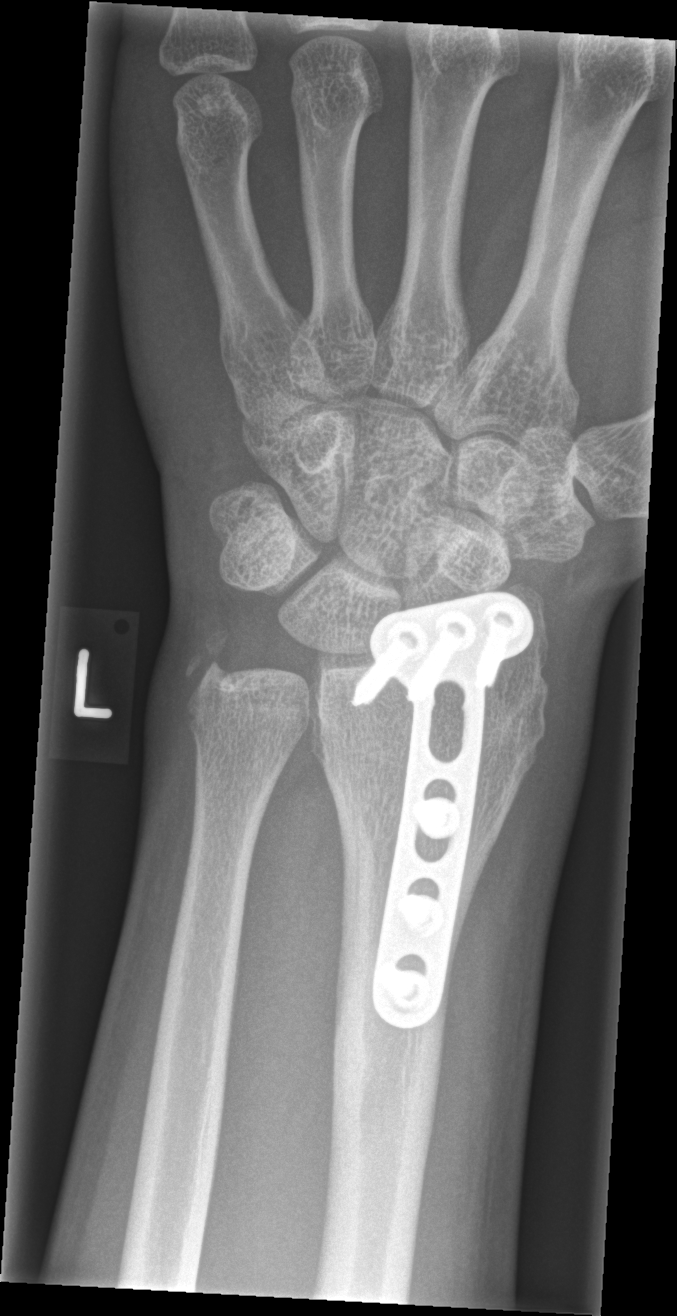 Left wrist radiograph · posteroanterior projection · 15.2y M · subsequent exam:
Q: Any fracture seen?
A: One fracture at (179, 623, 248, 704)
Q: Any metal present?
A: Metallic hardware identified at (348, 587, 536, 1036)